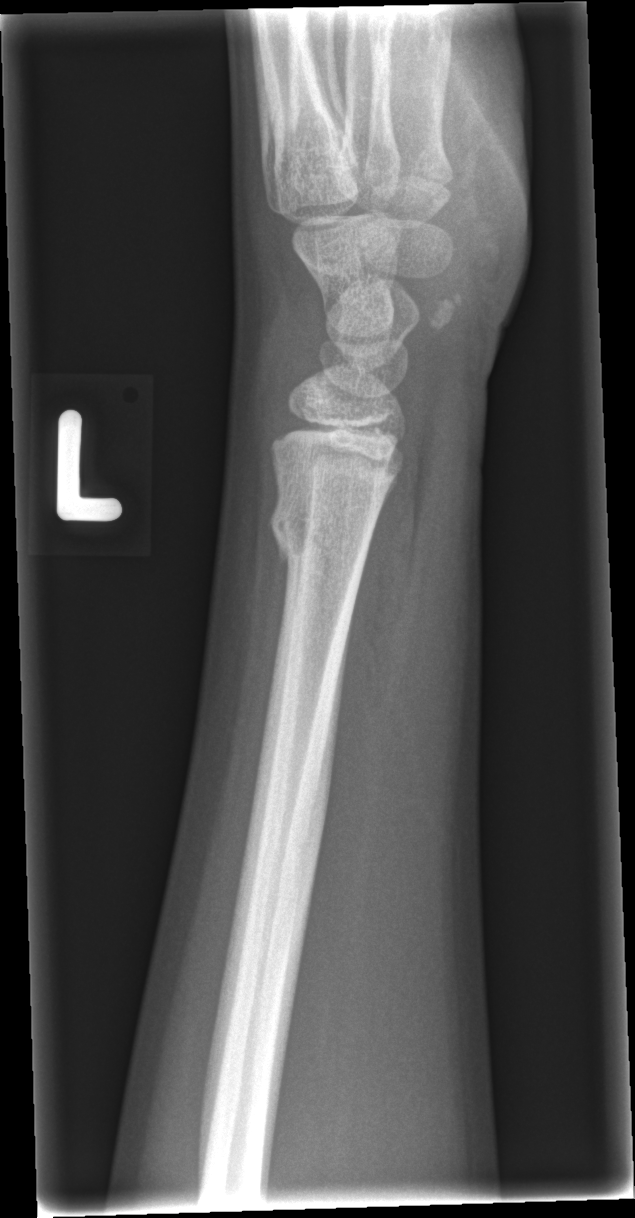
Lat projection | left plain radiograph of the wrist | age 10.2 y, boy.
Q: Pronator fat-pad sign?
A: Pronator sign identified at 331,457,429,771
Q: Locate any fractures.
A: Fx: 266,500,369,584
Q: What is the AO/OTA classification?
A: AO/OTA classification: 23r-M/2.1